Lt wrist radiograph, lat view, pediatric patient (boy, age 13.7), subsequent exam, cast in situ — 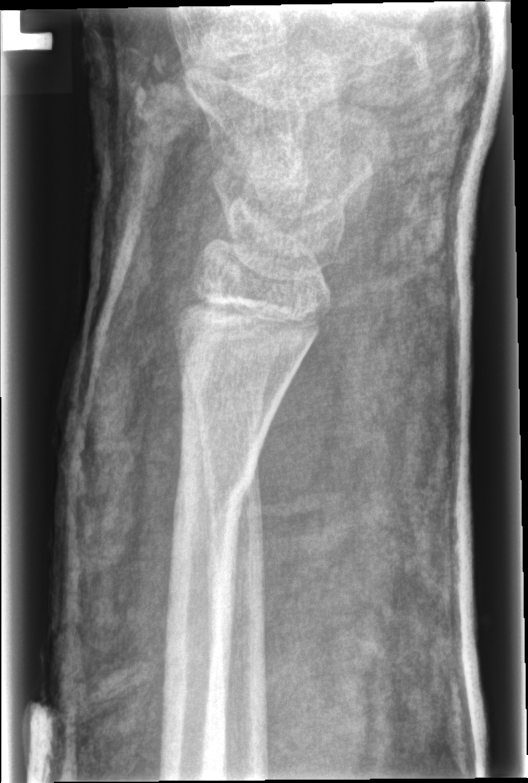 * One fracture at 172,447,256,528.
* AO/OTA classification: 23-M/2.1.